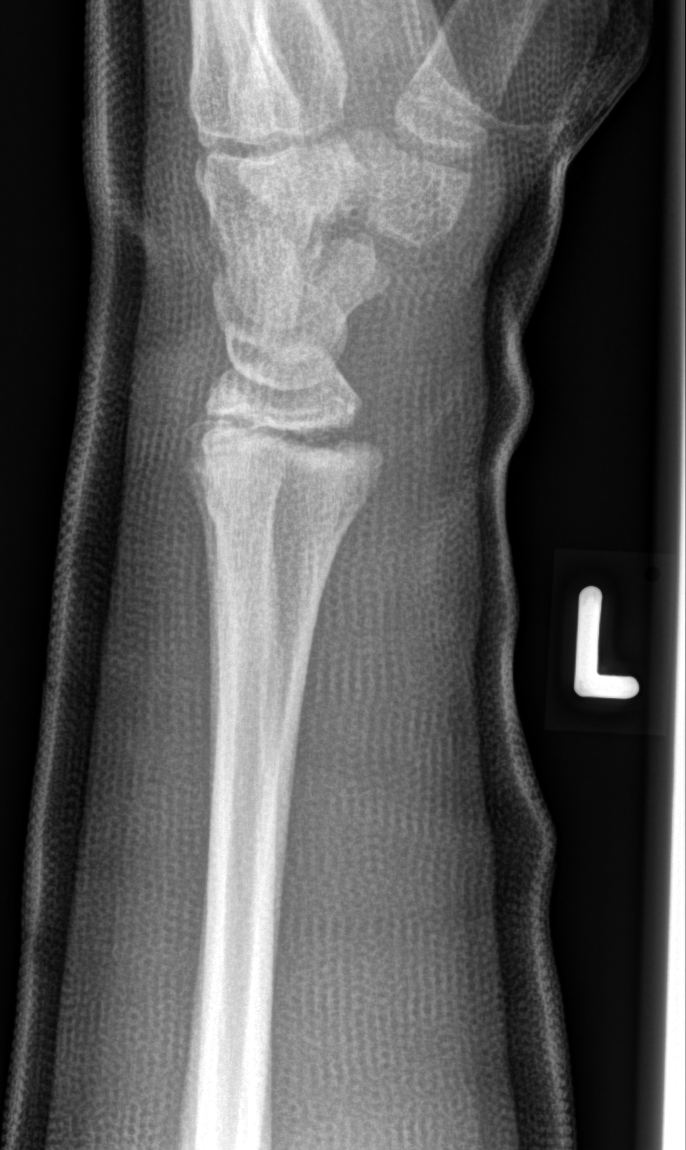 Lateral; Lt wrist radiograph; age 13.9 y, boy; in cast; Siemens; 686x1150
ao: 23r-E/2.1
fracture: [190, 406, 389, 536]